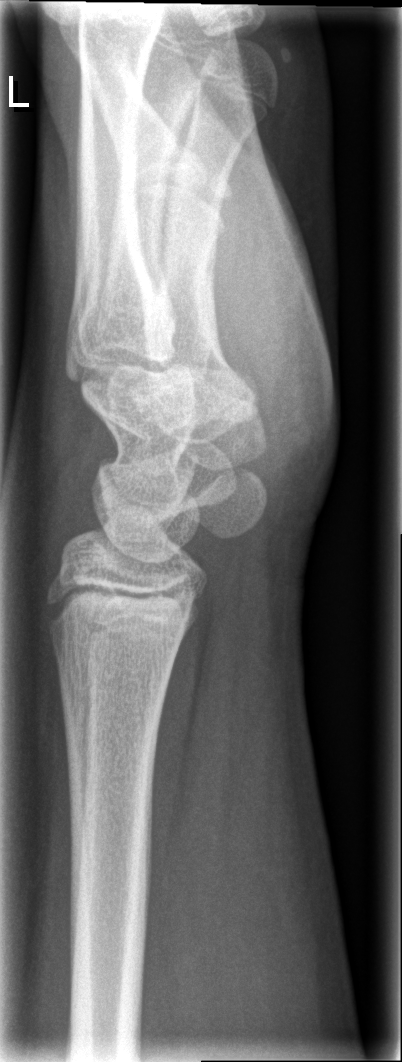

Lateral | left plain radiograph of the wrist | female, 12.8 yo:
FINDINGS — Fracture: none labeled.